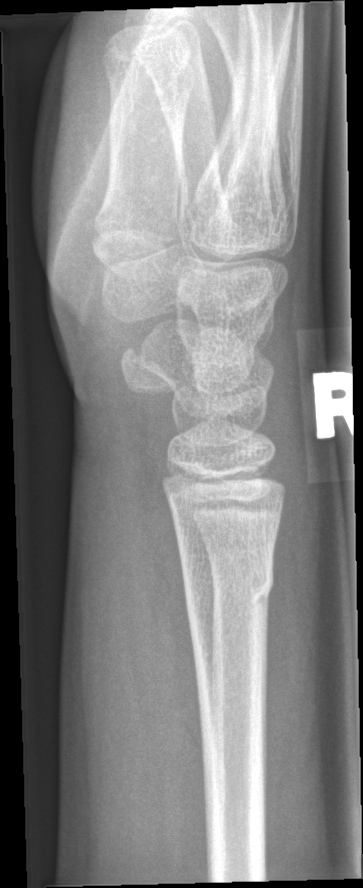

R plain radiograph of the wrist, lateral projection:
Q: Any fracture seen?
A: Bone fracture identified at [x1=178, y1=553, x2=277, y2=630]